Left wrist radiograph, posteroanterior view, pediatric patient (girl, age 9.9)

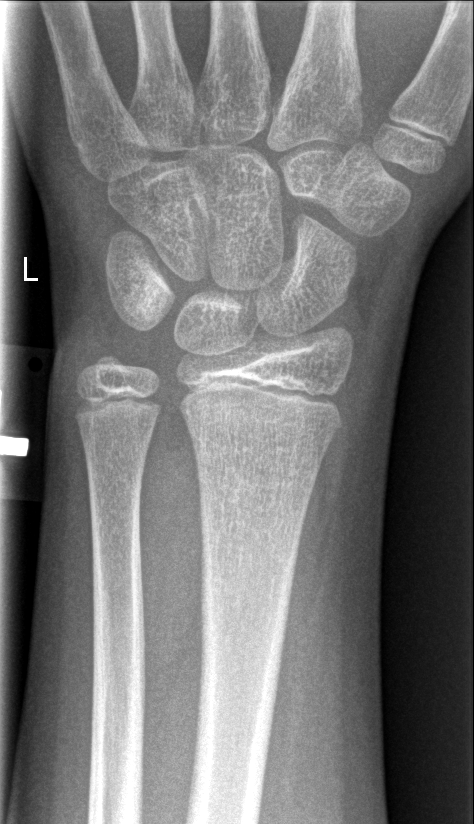

Bone fracture = none labeled